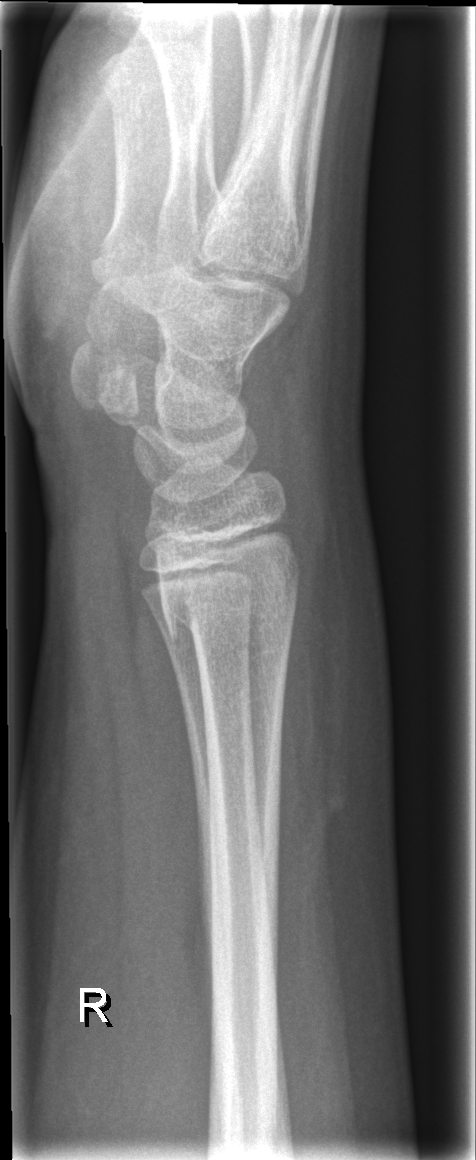 Lat | Rt wrist X-ray | 12.1y M | image width 68.5 mm.
* Bounding boxes in image-pixel xyxy.
* Fx — (154, 549, 307, 651).